Frontal view · Lt plain radiograph of the wrist · 13.4y F:
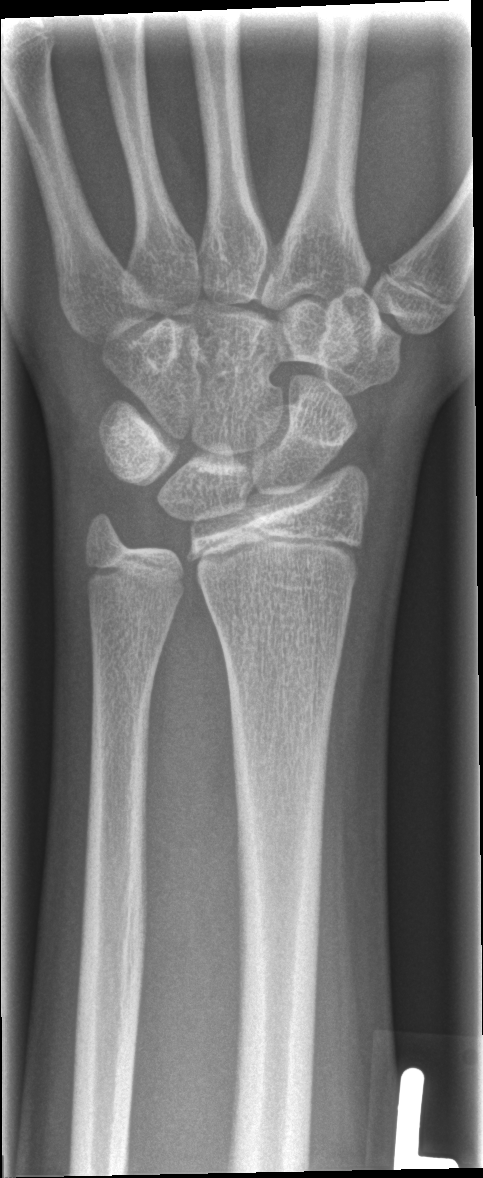
No fracture bounding box.